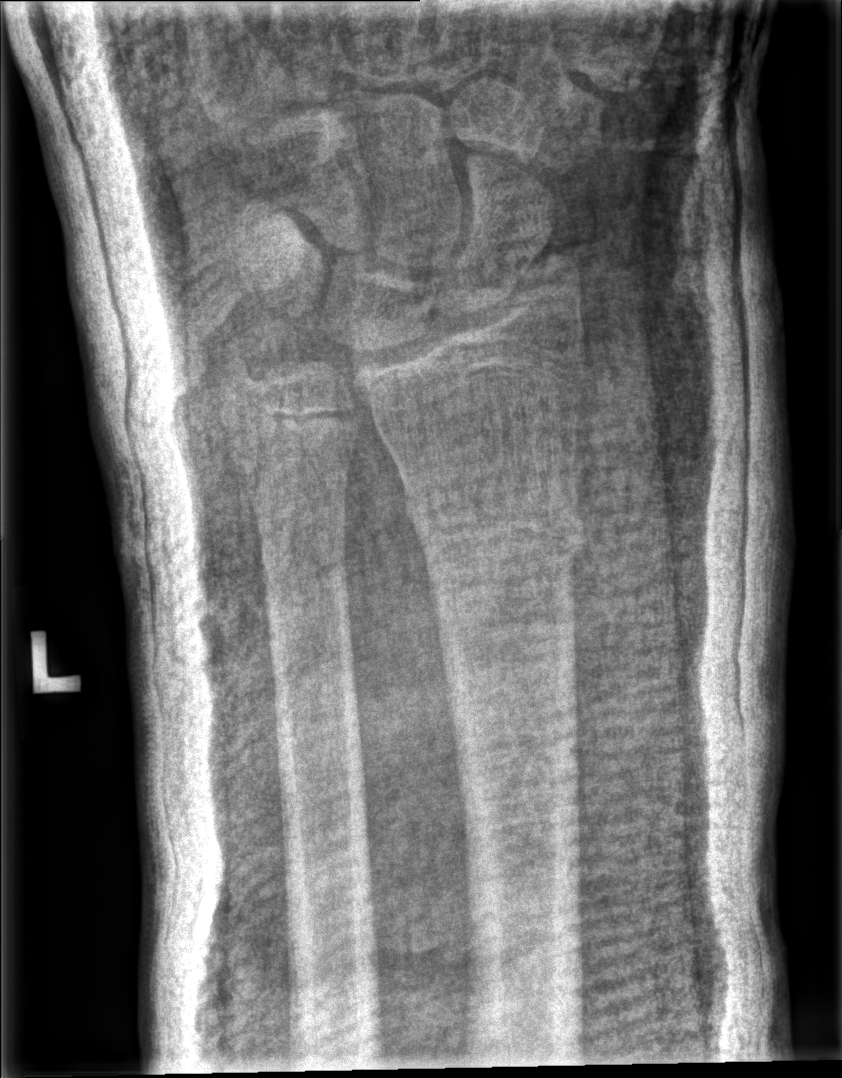
L wrist plain film, PA/AP, 15.1y M, cast present:
Q: Fracture present?
A: Fx identified at (399, 460, 592, 582) (213, 396, 365, 464)
Q: What is the AO/OTA classification?
A: AO code 23r-M/3.1; 23u-E/2.1